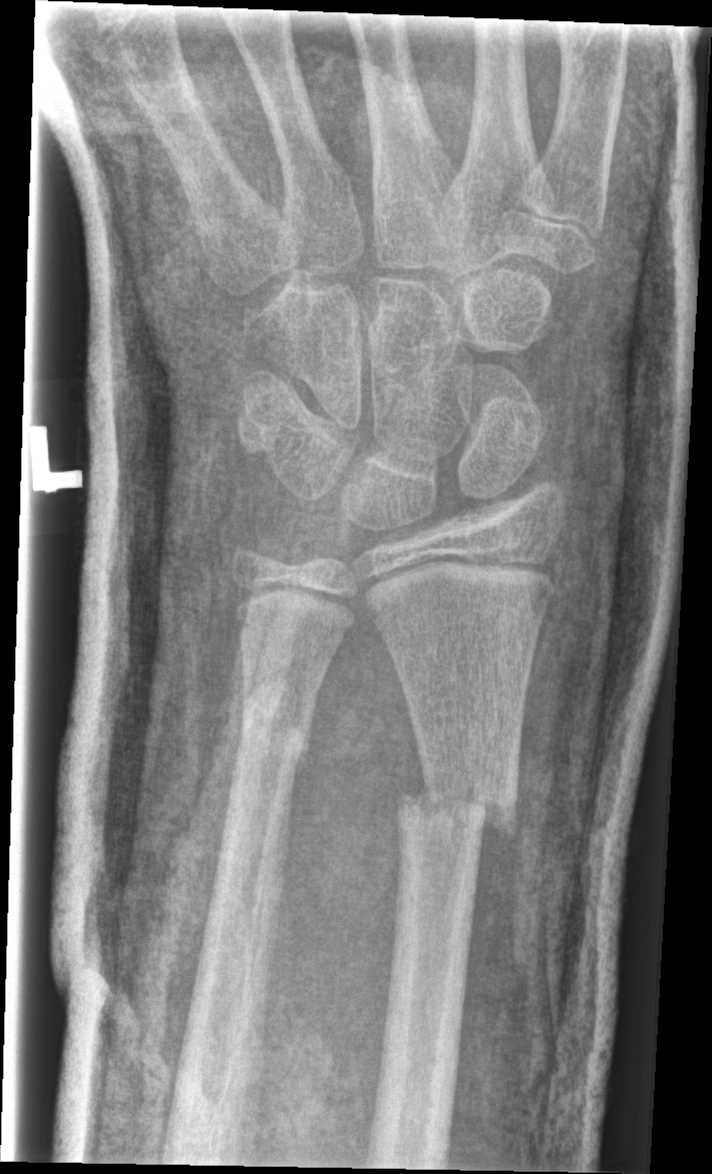

Frontal projection; Lt plain radiograph of the wrist; age 13.4 y, boy
Fractures — <390,760>-<524,855>; <233,677>-<316,768>.